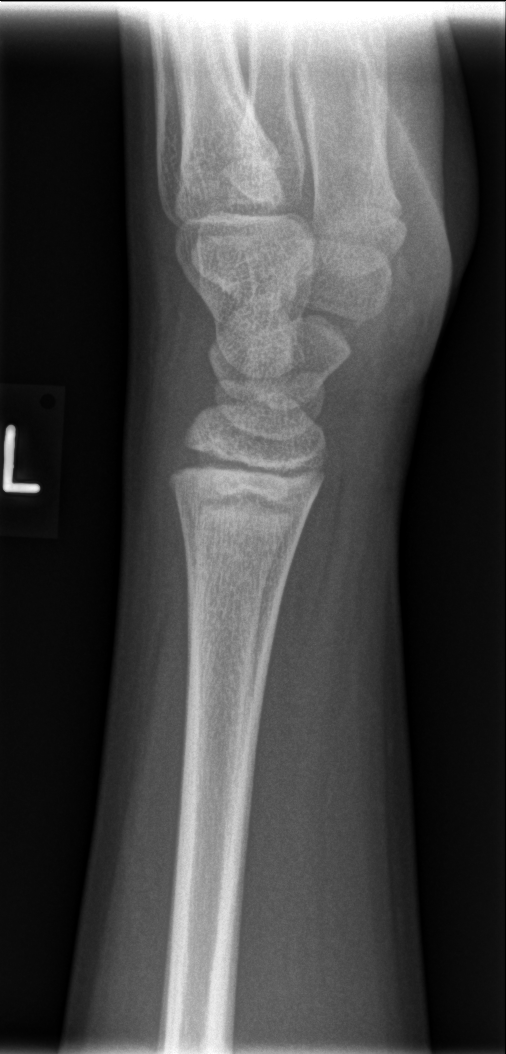

L wrist XR; lat projection; age 10.8 y, boy; index exam.
Fracture: none labeled